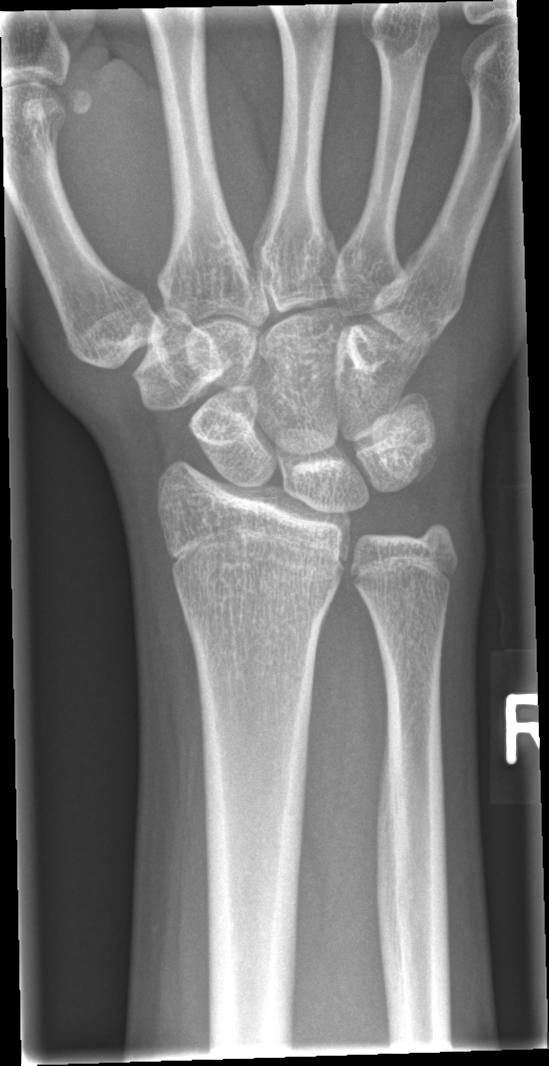

R wrist XR, PA/AP, female, 16.2 yo, detector: Siemens, 79.1 mm image width
Findings: No fracture labeled.